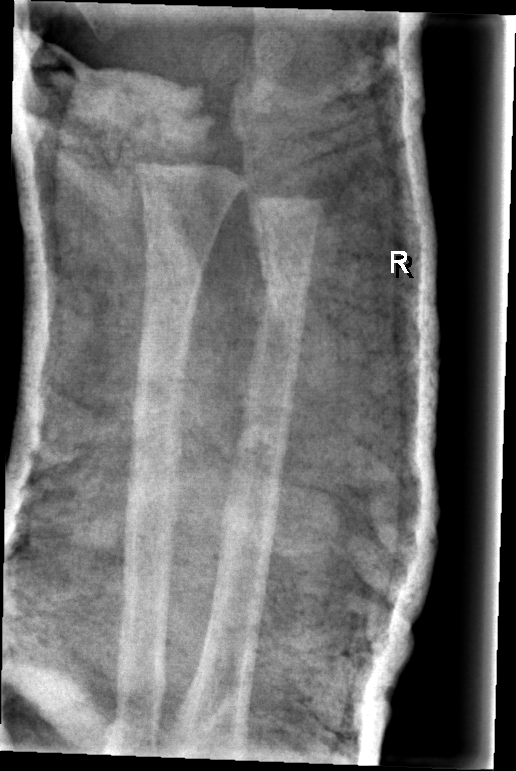
Rt wrist radiograph, posteroanterior projection, in cast, 516 x 771 px —
Q: Locate any fractures.
A: Fracture present but not clearly seen in this view